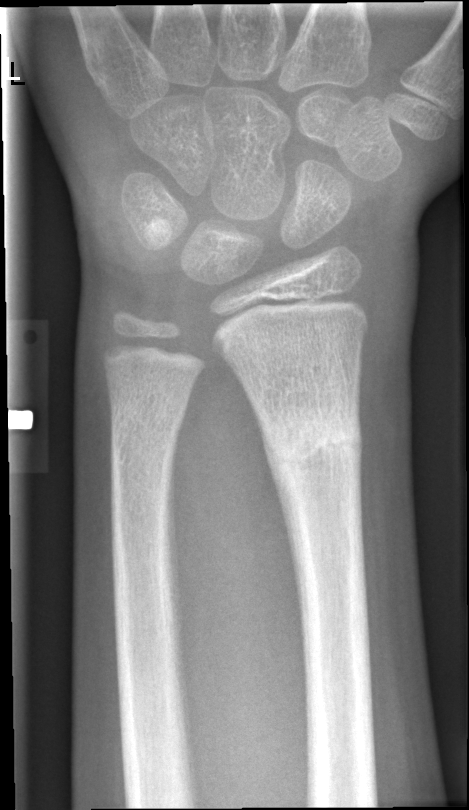
Left wrist pediatric wrist radiograph, PA/AP projection, age 7.7 y, girl, detector: Siemens:
AO/OTA: 23-M/3.1
bone fracture: 2 @ bbox(265, 406, 365, 481); bbox(106, 401, 190, 449)